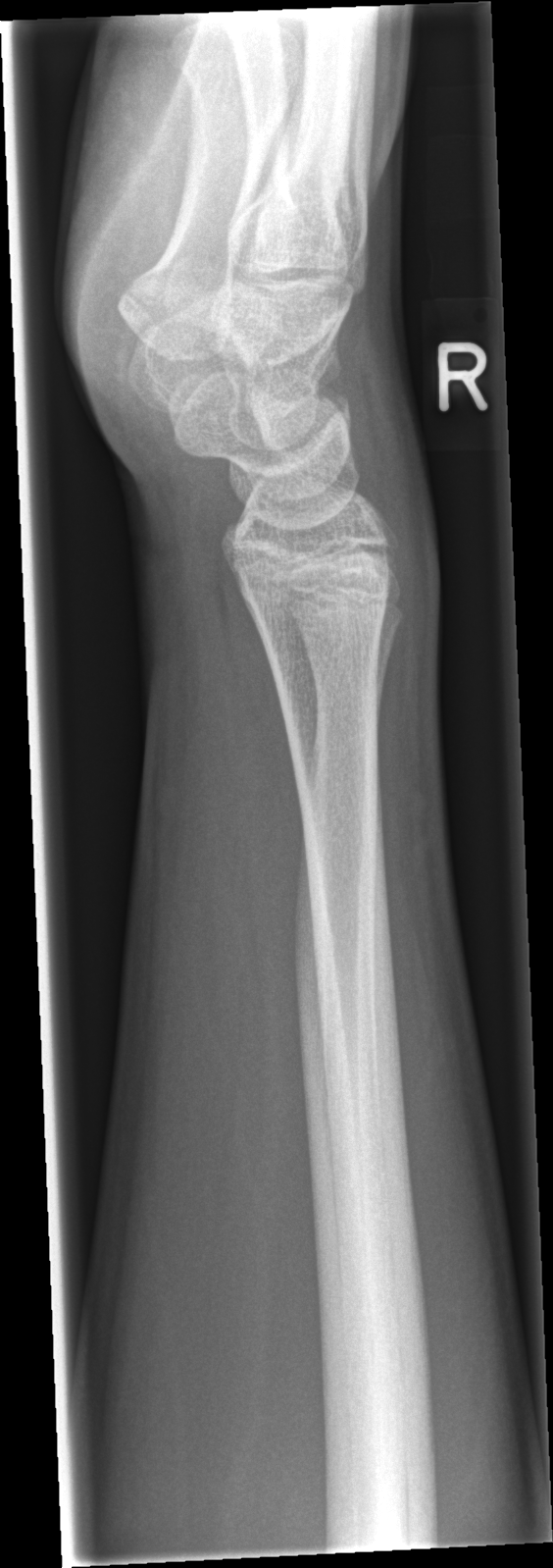 Lateral projection · right wrist XR · age 14.3 y, male · index exam · 81.2 mm image width
Findings: No Fx annotated.